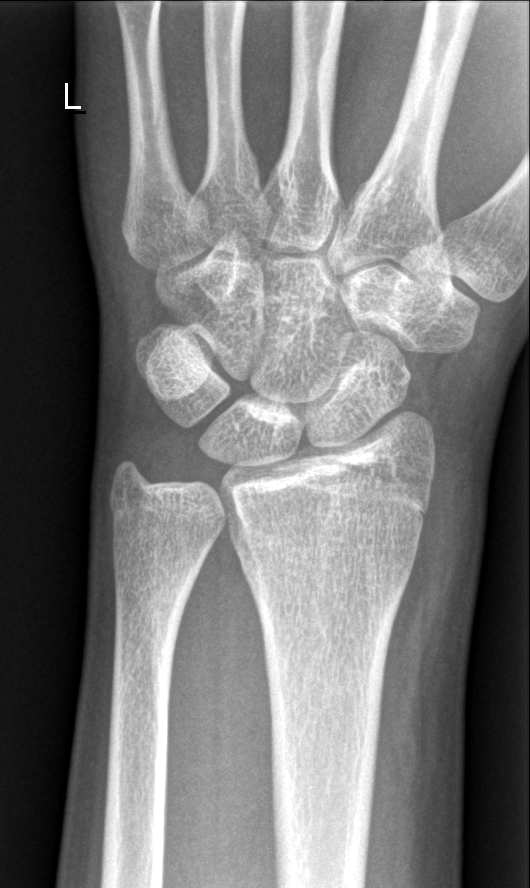
Posteroanterior, left wrist XR —
FINDINGS — One fracture at <286,405>-<438,494>.